Rt wrist XR | lat | boy, 9.5 yo — 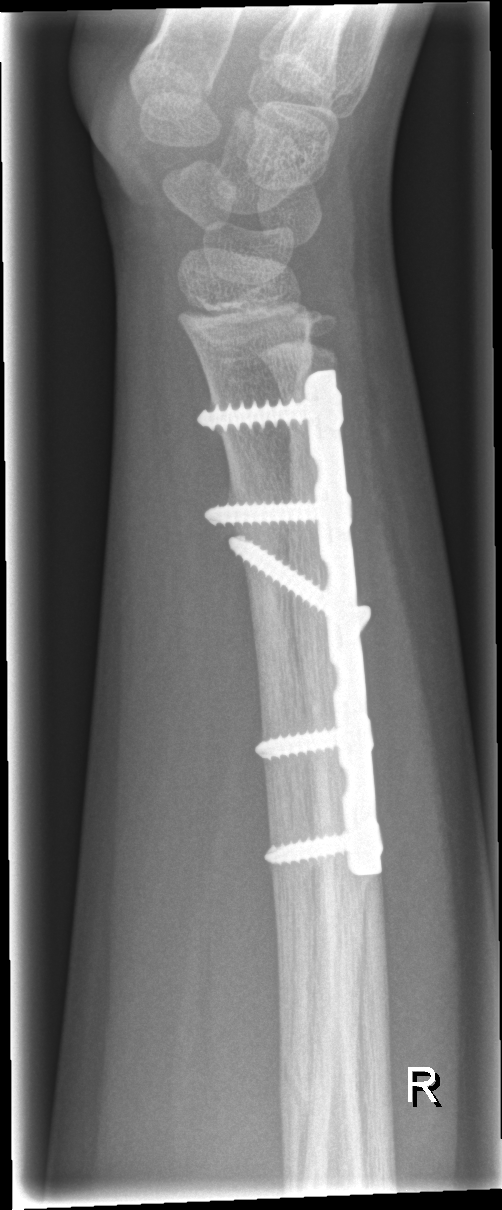
hardware = 1 @ bbox(198, 368, 385, 879)
AO classification = 23r-M/3.1; 23u-M/2.1
fracture = present but not clearly seen in this view